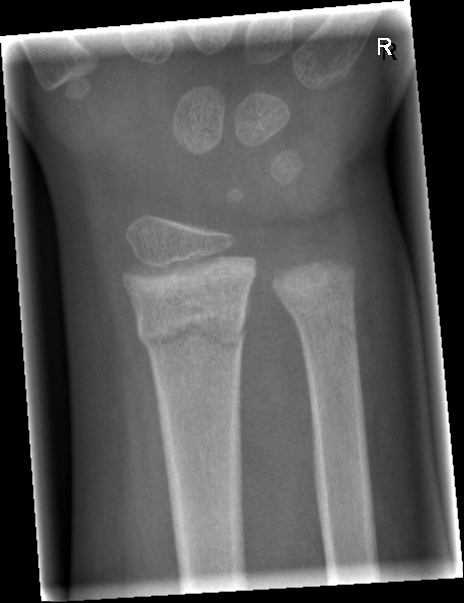 AP view | R wrist plain film | 3.7-year-old boy
Q: AO code?
A: AO code 23r-M/3.1; 23u-M/2.1
Q: Any fracture seen?
A: Fx identified at bbox(134, 298, 249, 362) bbox(289, 299, 361, 349)